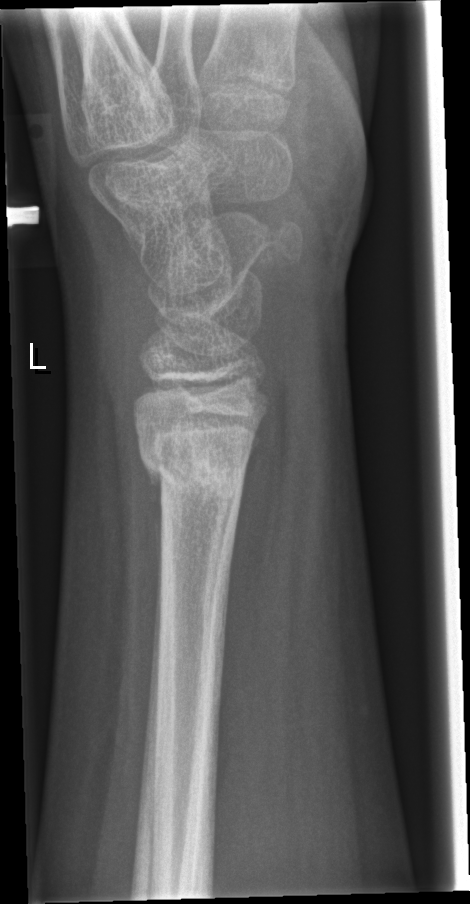
L pediatric wrist radiograph, lat, 9.7y M.
Bounding boxes in image-pixel xyxy. Bone fracture: <135,434>-<248,500>. Decreased bone density (osteopenia).